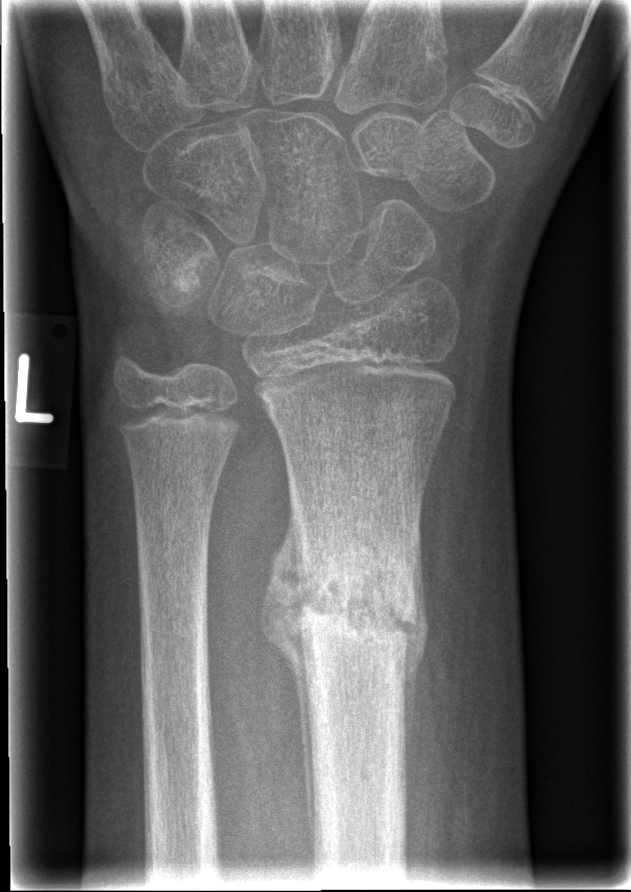

Posteroanterior projection, left plain radiograph of the wrist, acquired on Siemens —
FINDINGS — (coordinates are [x1, y1, x2, y2] in image pixels) Fracture: [293, 537, 416, 660]. Two periosteal reaction at [256, 491, 317, 858], [404, 521, 431, 779].